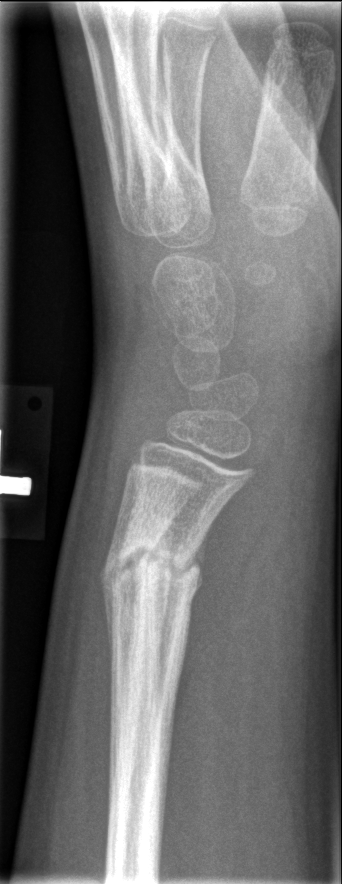 Left plain radiograph of the wrist · lat projection · male, 7.1 yo · 49.2 mm image width
{
  "periostealreaction": "2 @ 98 556 117 689; 178 523 212 580",
  "osteopenia": "present",
  "fracture": "1 @ 101 540 207 599",
  "ao": "23-M/3.1"
}